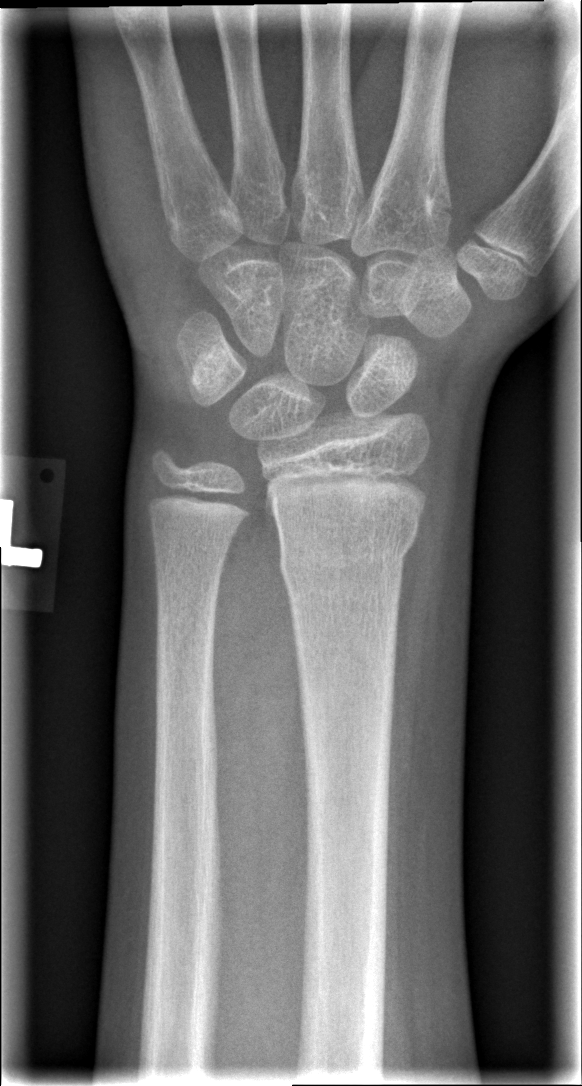
Lt wrist plain film | frontal | 8.5y F:
Fracture classified AO/OTA 23r-M/2.1. Fracture identified at [278, 525, 417, 587].